Frontal view | Rt wrist radiograph | 16.3-year-old girl | Siemens —

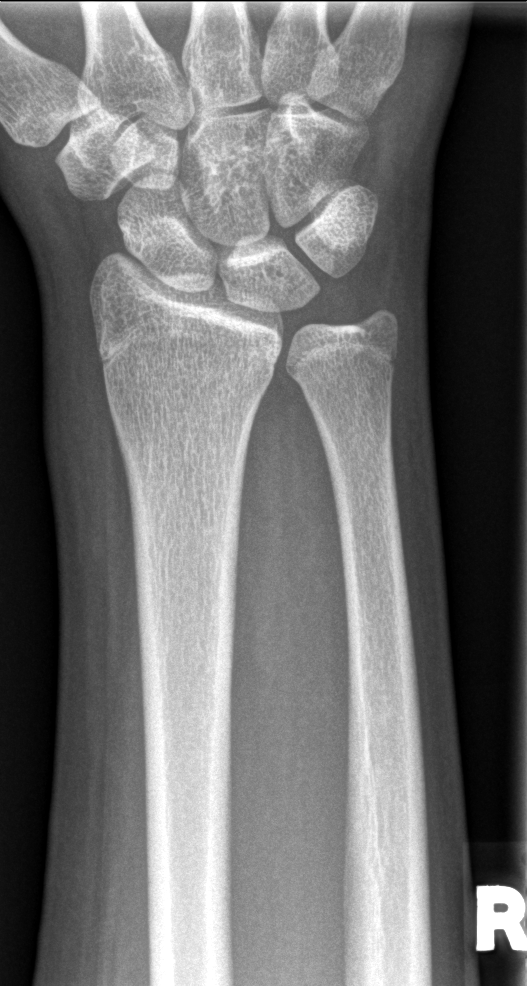
Findings: Fracture: none labeled.